Lat view; right pediatric wrist radiograph; 16.9-year-old girl; Siemens.

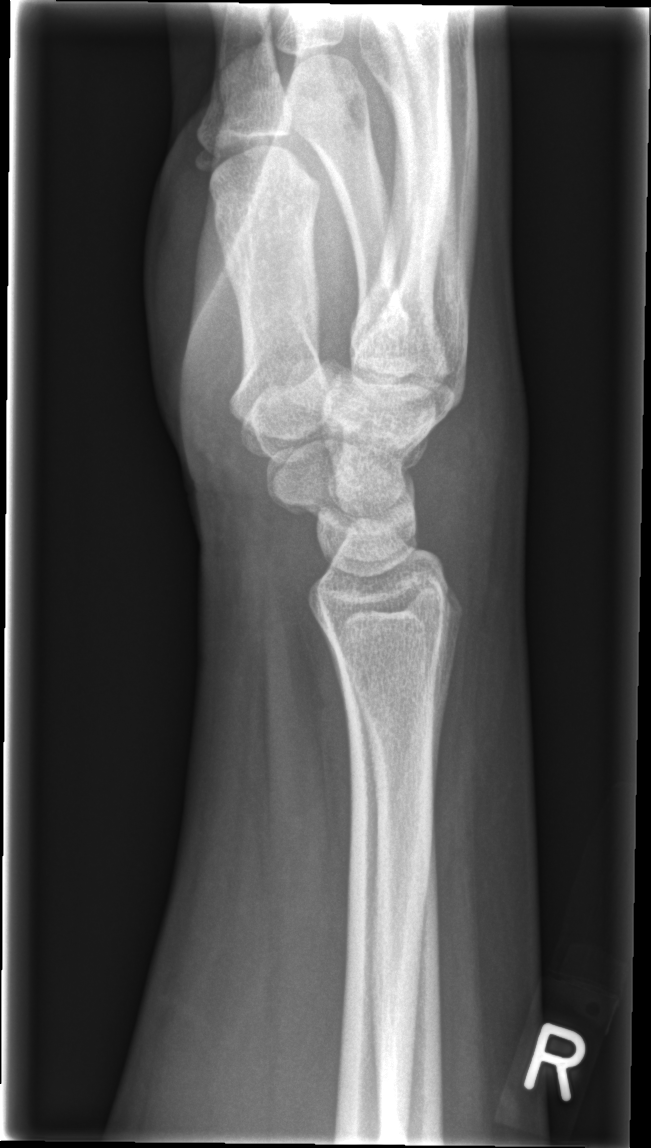
FINDINGS: No fracture labeled.